Left plain radiograph of the wrist, posteroanterior projection, 116.4 mm image width, 808x1372

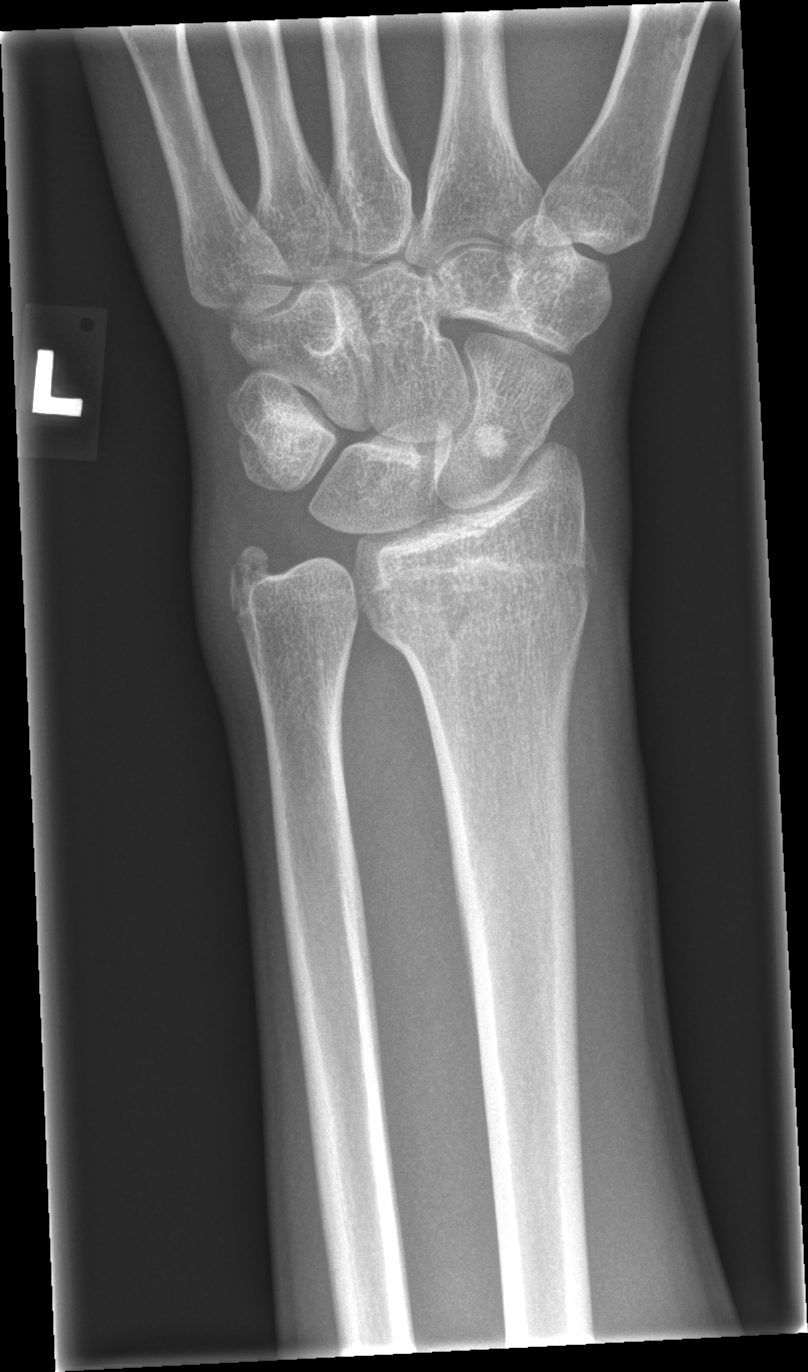 Findings: (pixel coordinates, top-left origin, xyxy) Two fractures at (left=356, top=558, right=600, bottom=668); (left=223, top=539, right=294, bottom=627). Fracture classified AO/OTA 23r-M/3.1; 23u-E/7.